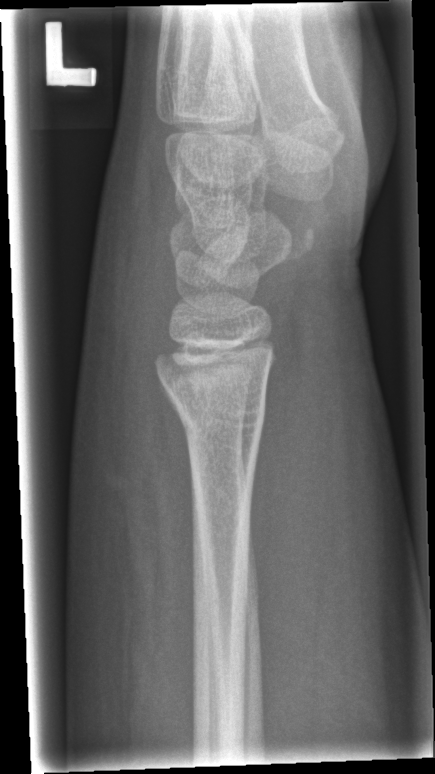 Lat projection; left wrist radiograph; Siemens:
• Fx: bbox(164, 379, 269, 445).